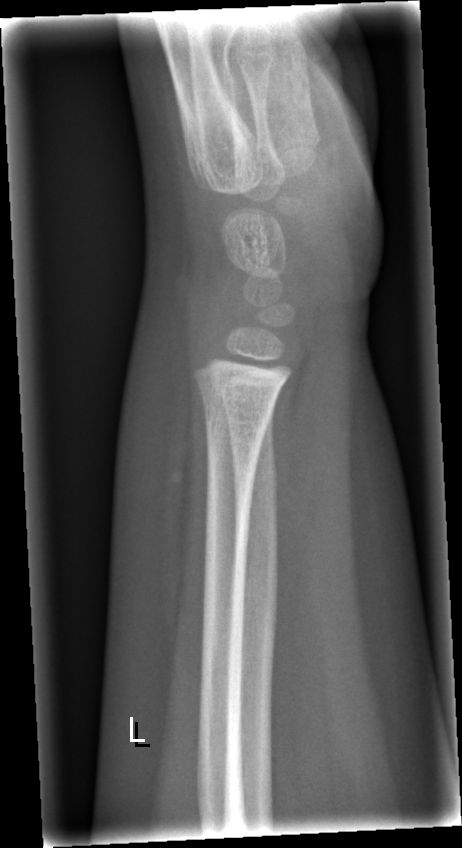

Left wrist X-ray | lat projection | female, 3.5 yo | detector: Siemens | image 66.5 mm wide.
Fracture: none labeled.